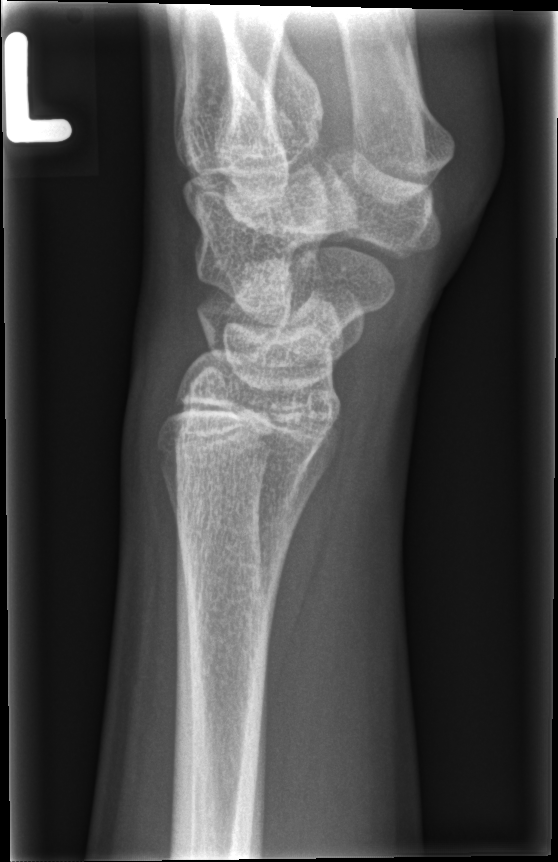

Lateral projection; Lt pediatric wrist radiograph; girl, 15 yo; image size 558x862
Fx: none.